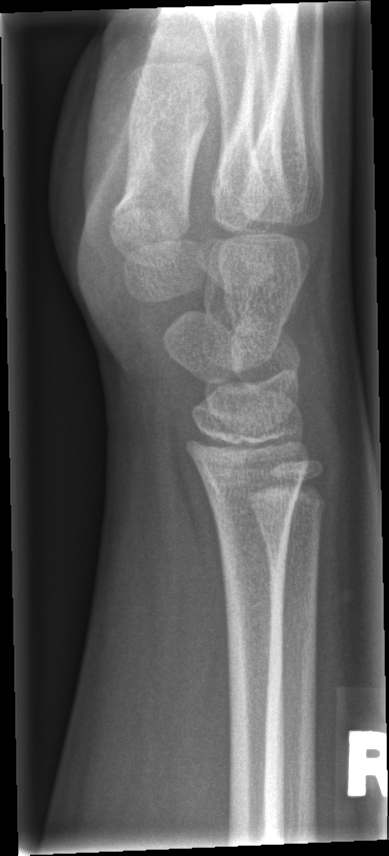 Rt wrist radiograph; lateral view; girl, 9.5 yo; image size 389x856
FINDINGS — No Fx annotated.